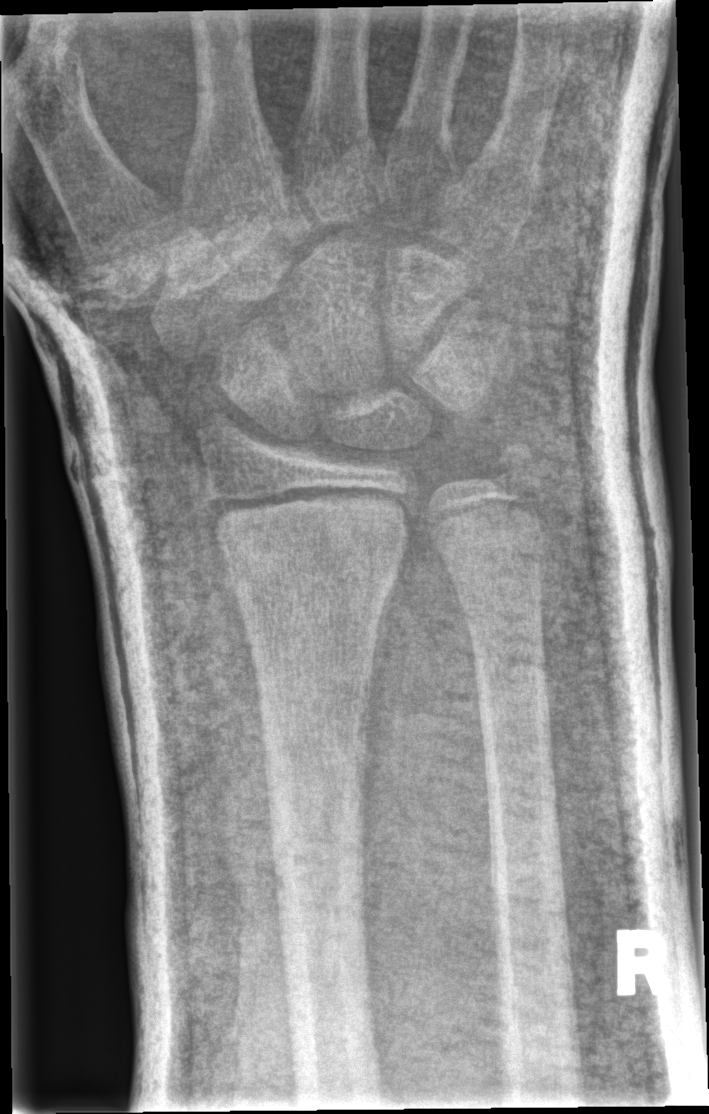

R pediatric wrist radiograph · AP view · 12.3y M · follow-up · cast in situ —
ao: 23r-E/2.1; 23u-E/7
periostealreaction: bbox(367, 568, 397, 762)
fracture: bbox(215, 497, 407, 615) bbox(476, 428, 548, 501)